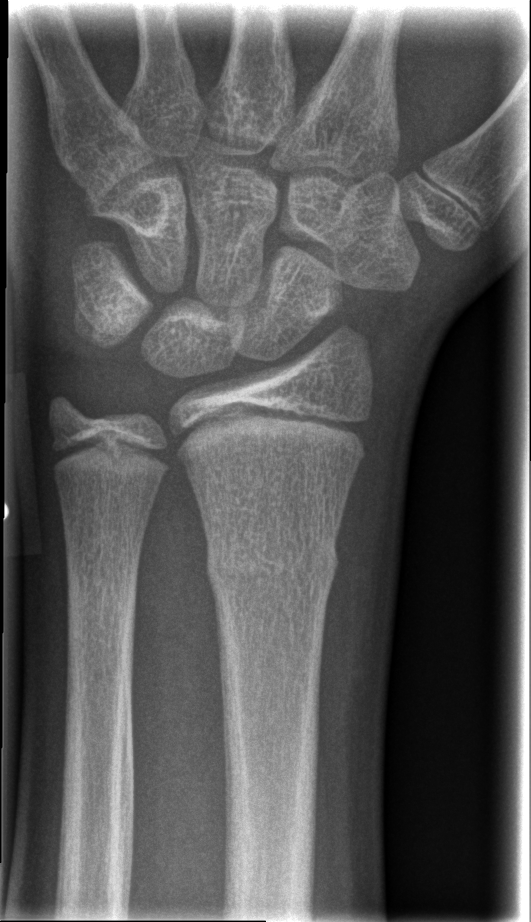 AP · left pediatric wrist radiograph · pediatric patient (boy, age 13.5) · acquired on Siemens.
Pixel coordinates, top-left origin, xyxy. Fx identified at [x1=201, y1=527, x2=341, y2=605]. Fracture classified AO/OTA 23r-M/2.1.